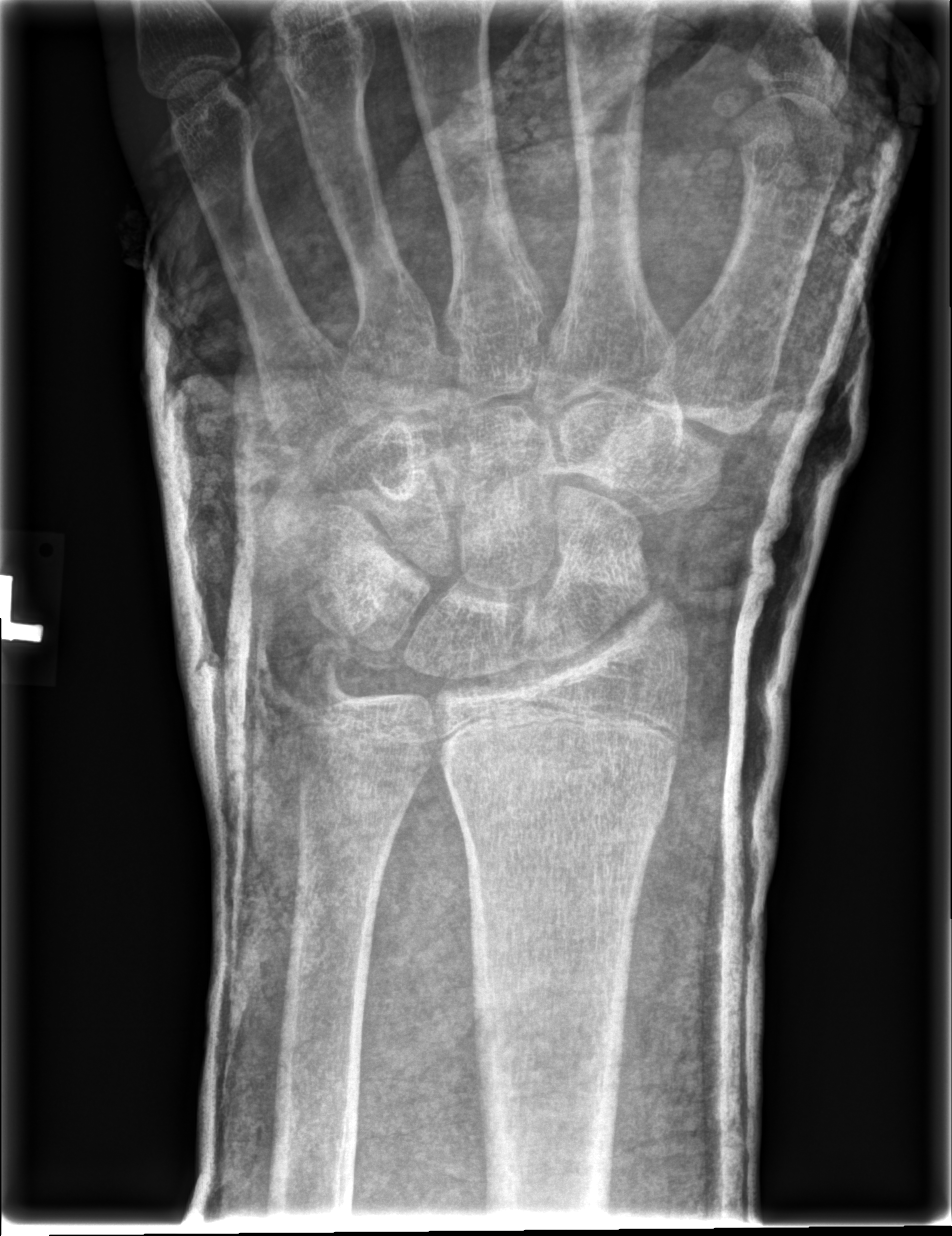 Posteroanterior view; L wrist plain film; imaged through cast; detector: Siemens
Findings: Two fractures at (left=438, top=728, right=675, bottom=847) (left=284, top=618, right=366, bottom=714).